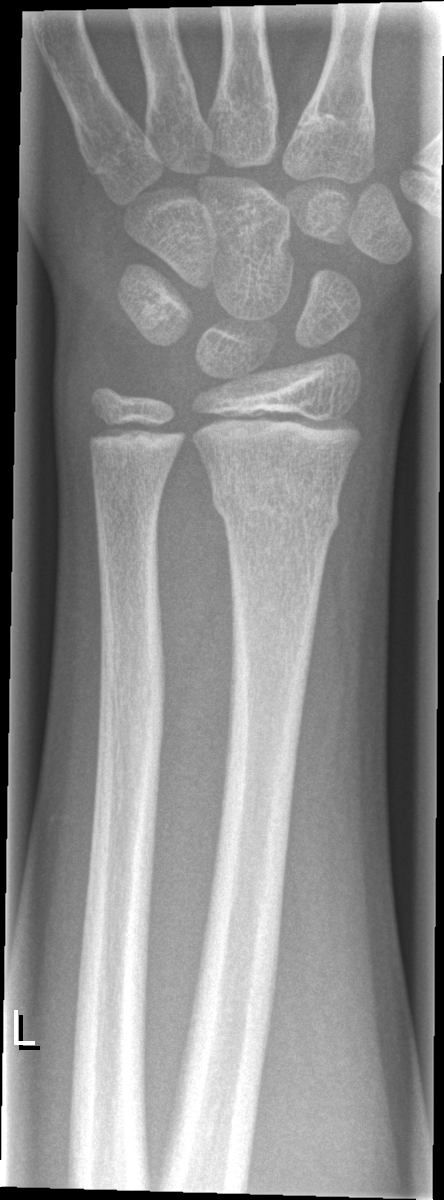 Frontal, Lt pediatric wrist radiograph, index exam
Findings: Fracture: [206, 463, 344, 546]. Fracture classified AO/OTA 23r-M/2.1.